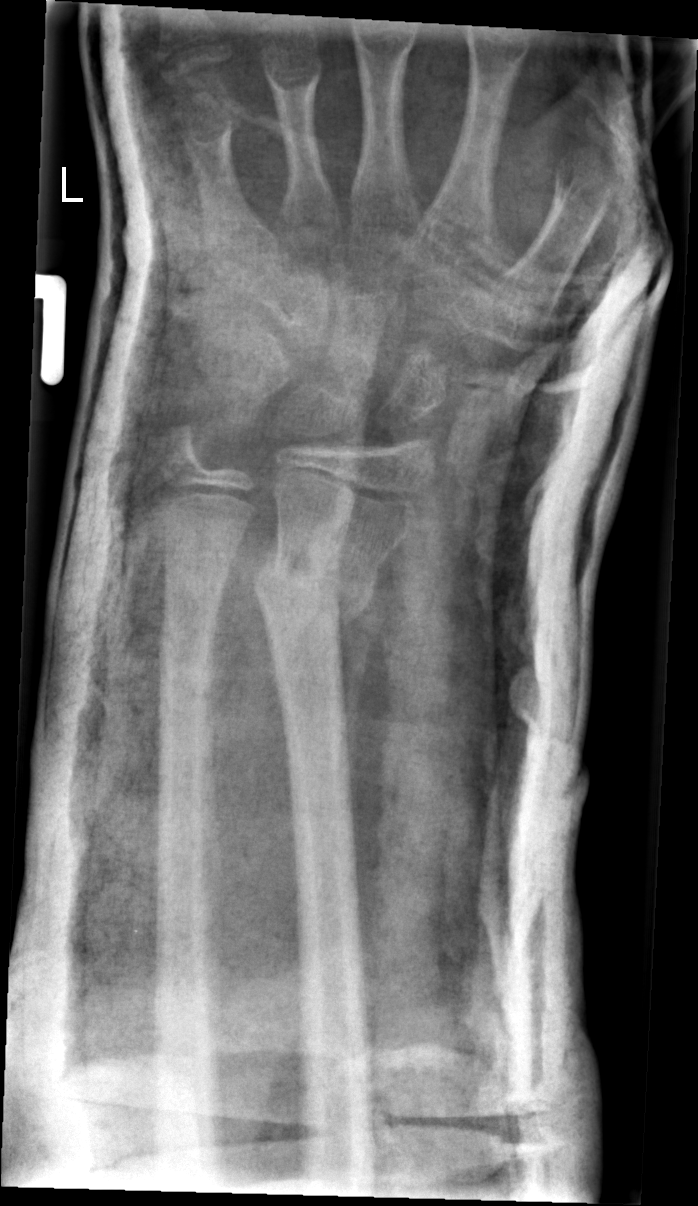

Left wrist X-ray, PA/AP, pediatric patient (girl, age 8.9), Siemens:
FINDINGS — (pixel coordinates, top-left origin, xyxy) Two fractures at 248,545,378,630 | 152,654,218,722. AO code 23r-M/3.1; 23u-M/2.1; 23u-E/7.